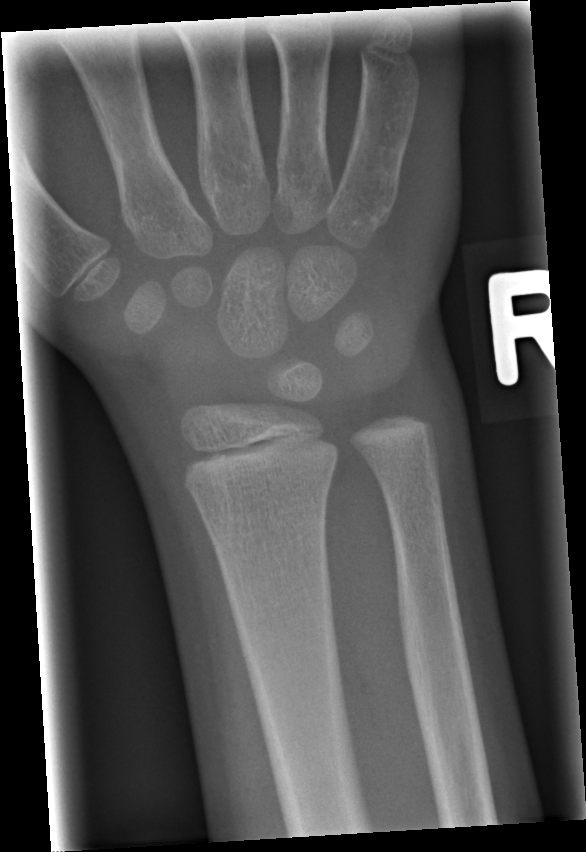

Frontal view | Rt plain radiograph of the wrist
* No fracture labeled.